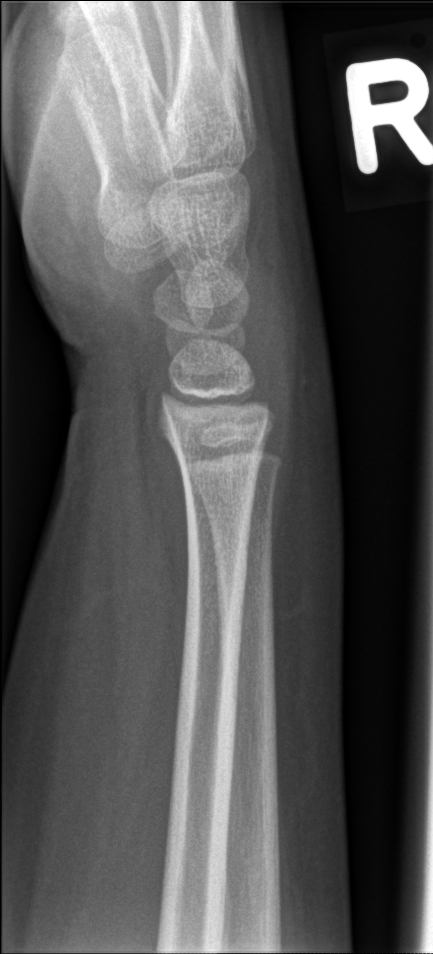
Lateral view, right wrist plain film:
No fracture bounding box.